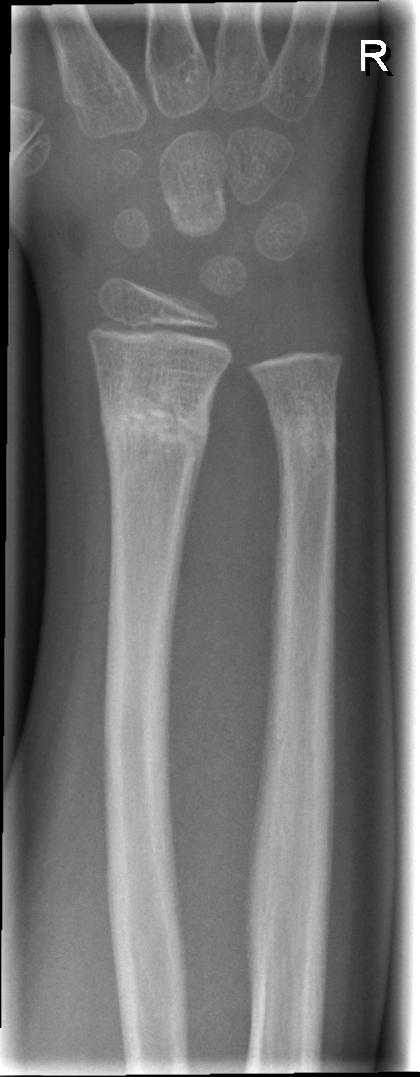
PA · right wrist X-ray · 5.9-year-old male:
osteopenia: present
bone fracture: 2 @ 98,383,214,471
  269,393,340,463
periosteal reaction: 1 @ 170,381,217,643